AP projection | Lt wrist X-ray:

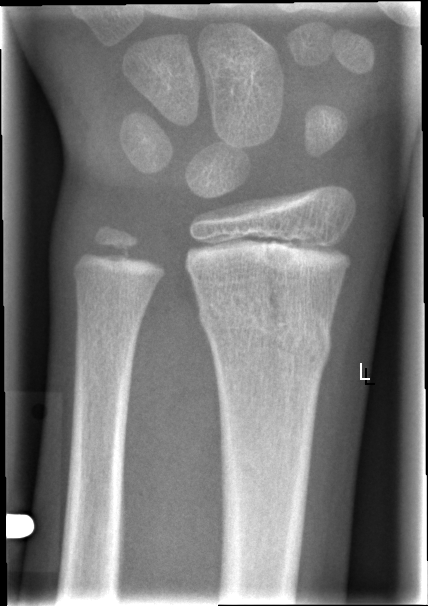 * Fracture identified at [195, 277, 334, 372].